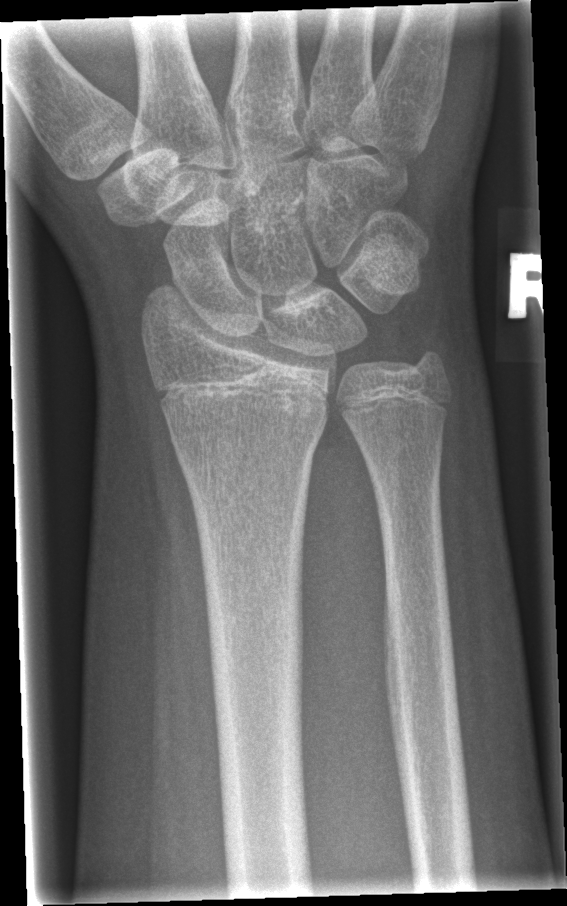
Right wrist XR | PA view | girl, 13.7 yo | presentation radiograph —
fracture: none labeled